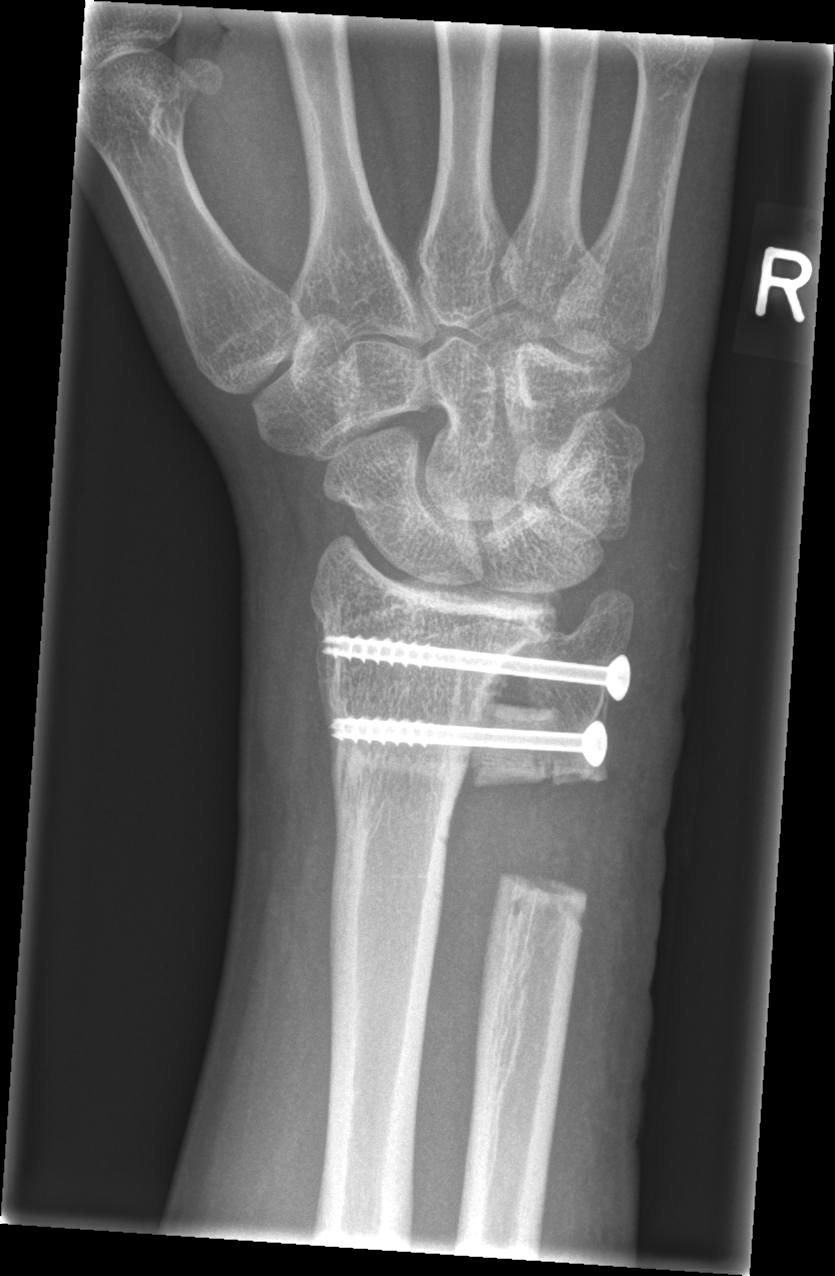
AP view, R plain radiograph of the wrist, follow-up, image width 120.2 mm
Metallic hardware = 318 629 634 705 | 326 714 609 770
Bone anomaly = 463 683 617 912
Fracture = none labeled